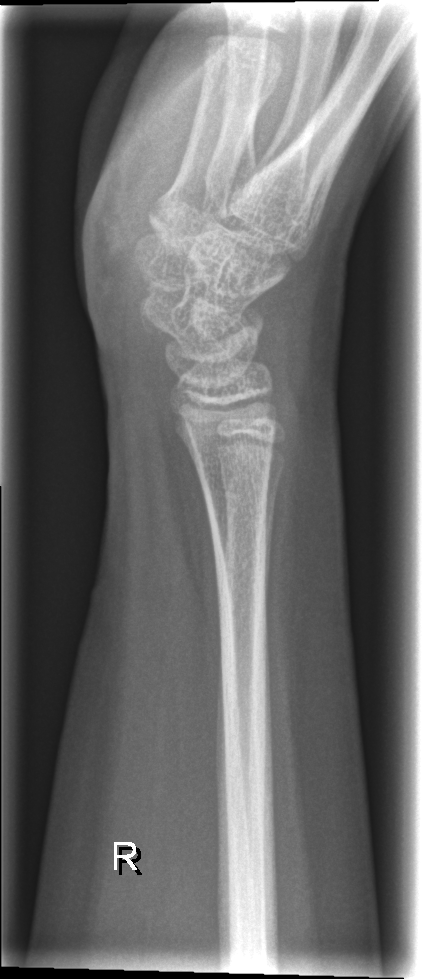 Lateral view; R pediatric wrist radiograph; image size 422x979.
No fracture annotation.